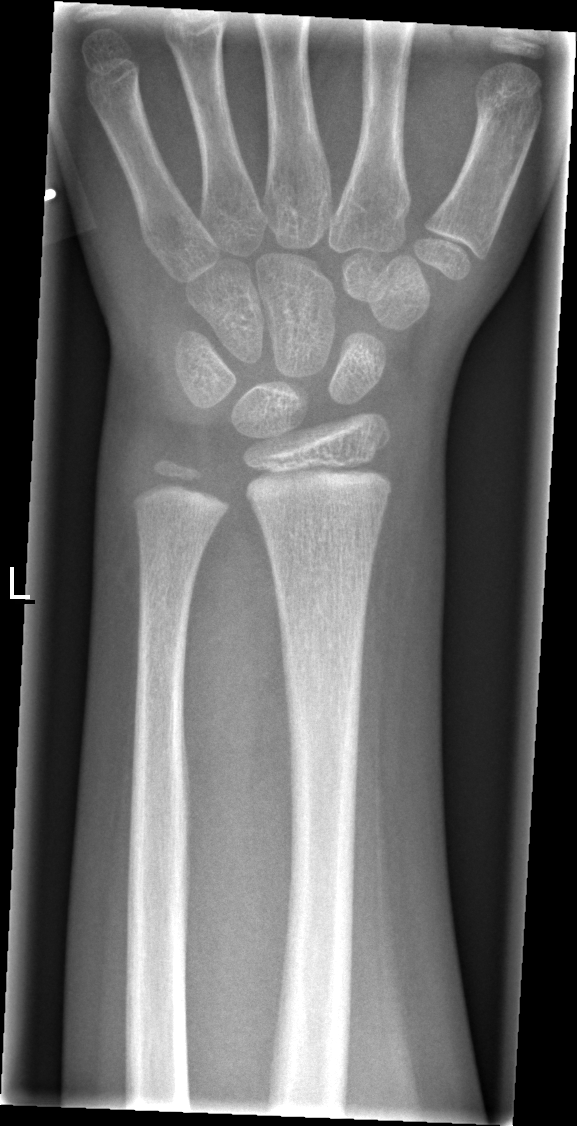 L wrist XR, AP projection, 6.3-year-old girl, 577 x 1126 px —
Fx: none.